L wrist radiograph; lateral view; imaged through cast; Siemens; 536 x 991 px:
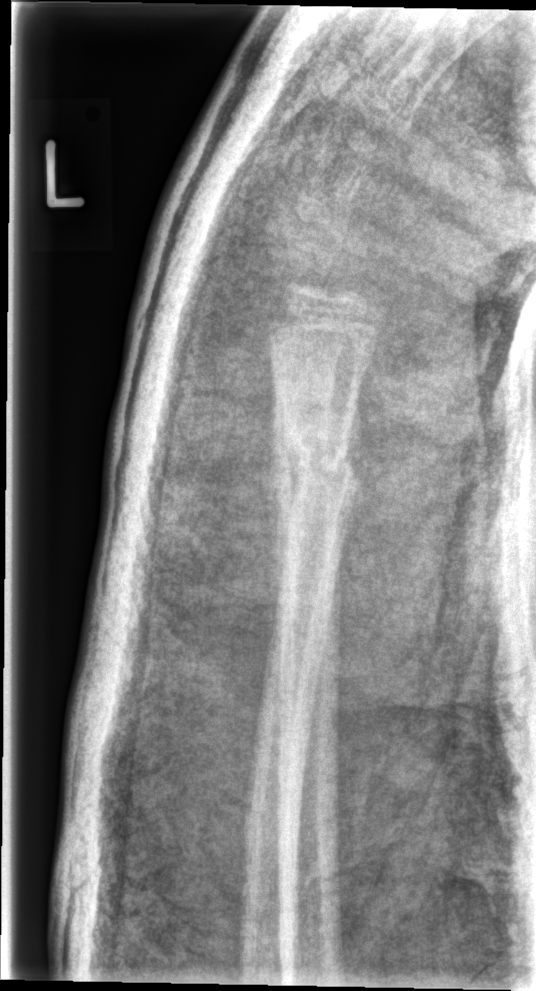

* Bone fracture identified at [x1=269, y1=419, x2=360, y2=526].
* Periosteal reaction — [x1=262, y1=369, x2=301, y2=616] [x1=337, y1=386, x2=367, y2=557].